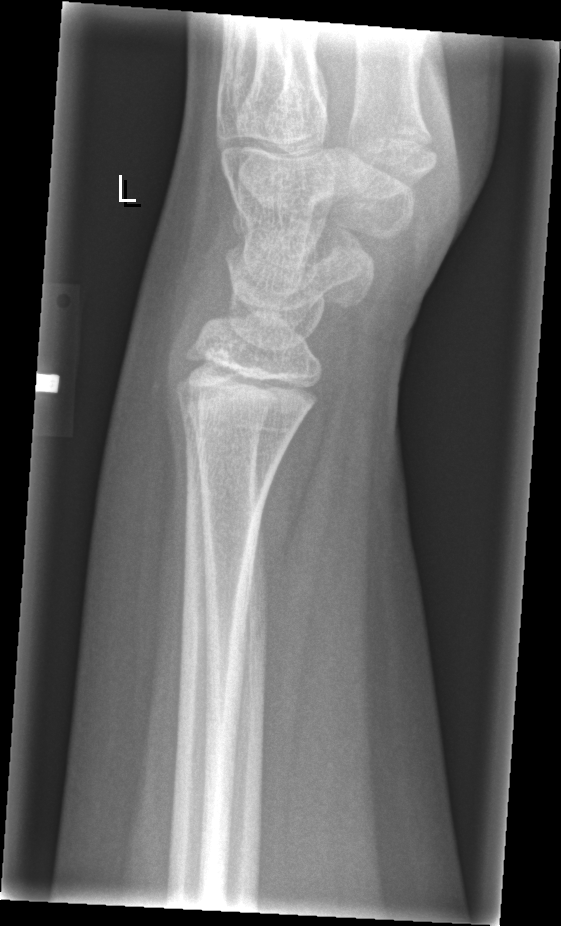
Lateral view · L pediatric wrist radiograph · female, 9.6 yo
No Fx annotated.